Left wrist plain film · AP view · 608 by 1163 pixels:

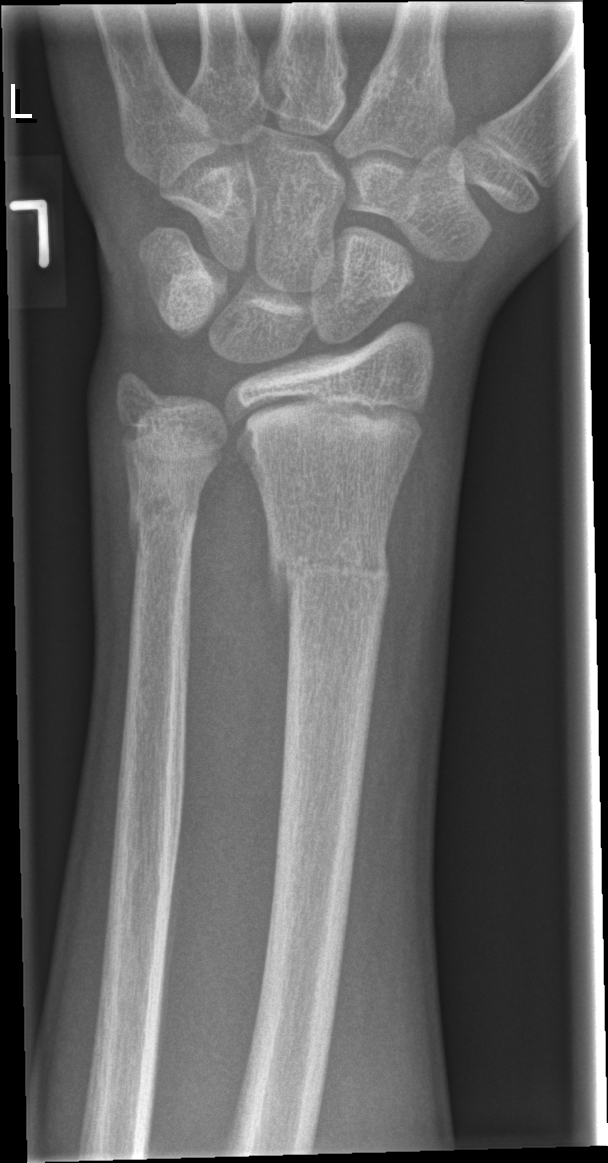
fracture = 2 @ <265,534>-<390,611>; <125,485>-<203,558>